Lat; R wrist plain film; 15.5-year-old male; equivocal findings —
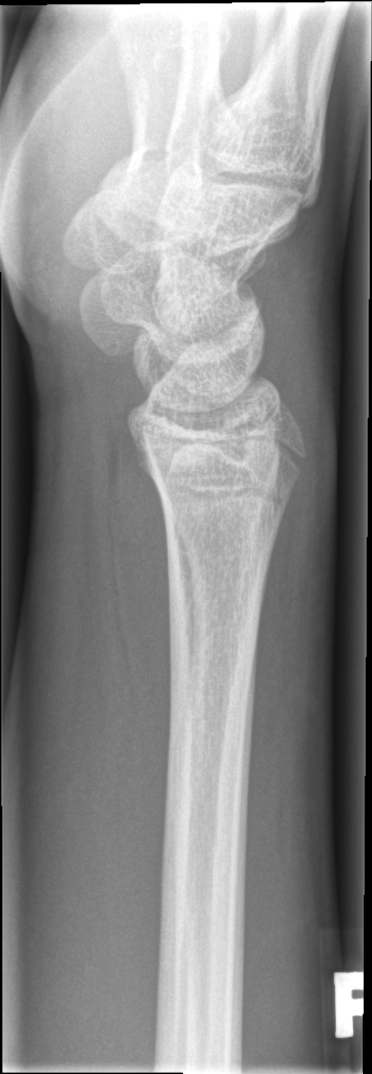

Fx: none labeled